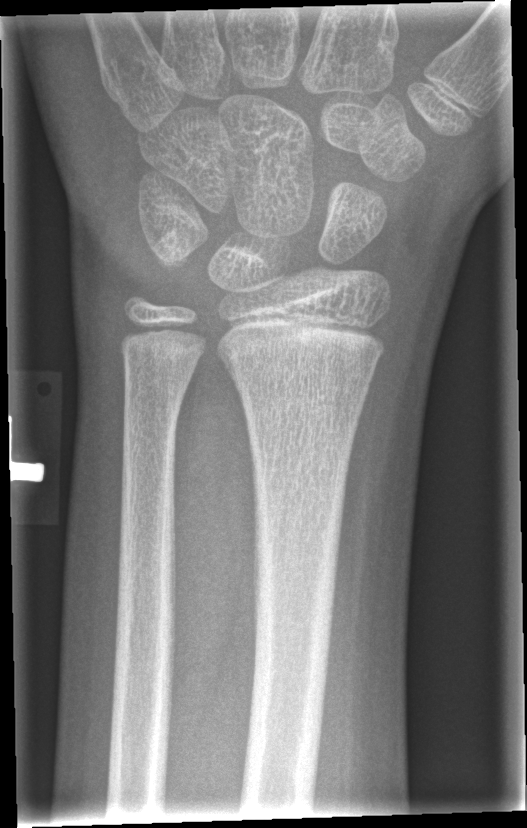

PA/AP projection · Lt wrist radiograph · age 11.1 y, male · index exam · diagnosis uncertain · 527 x 828 px.
Fx: none.